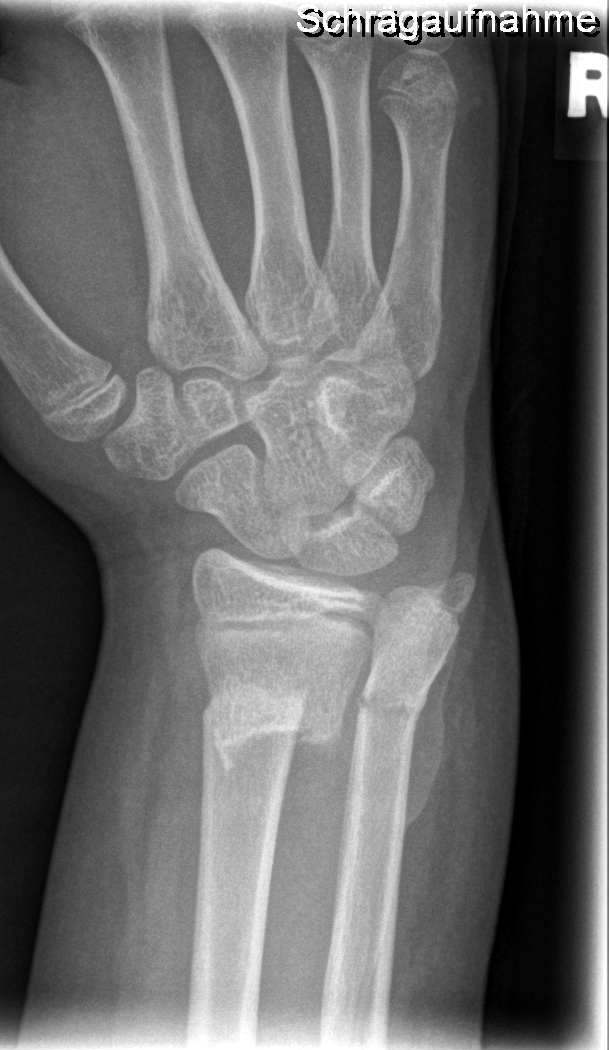
Right wrist radiograph | AP projection | pediatric patient (boy, age 11.9) | 609 x 1050 px —
• Fracture: 193,660,353,775; 354,669,435,735.